Lateral, L wrist plain film, follow-up — 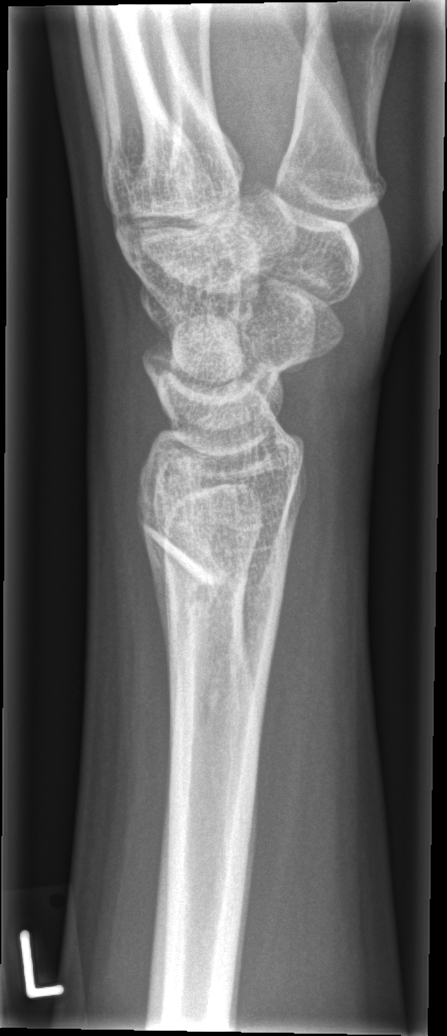
- Boxes as x1,y1,x2,y2 (top-left / bottom-right, pixel units).
- Fx — (131, 490, 296, 724).